PA; L wrist X-ray; pediatric patient (girl, age 16.9); image size 730x490 — 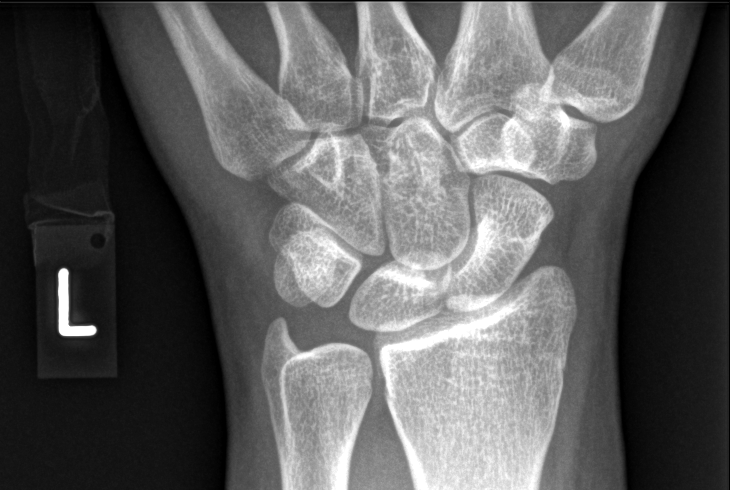 * Fx: none.